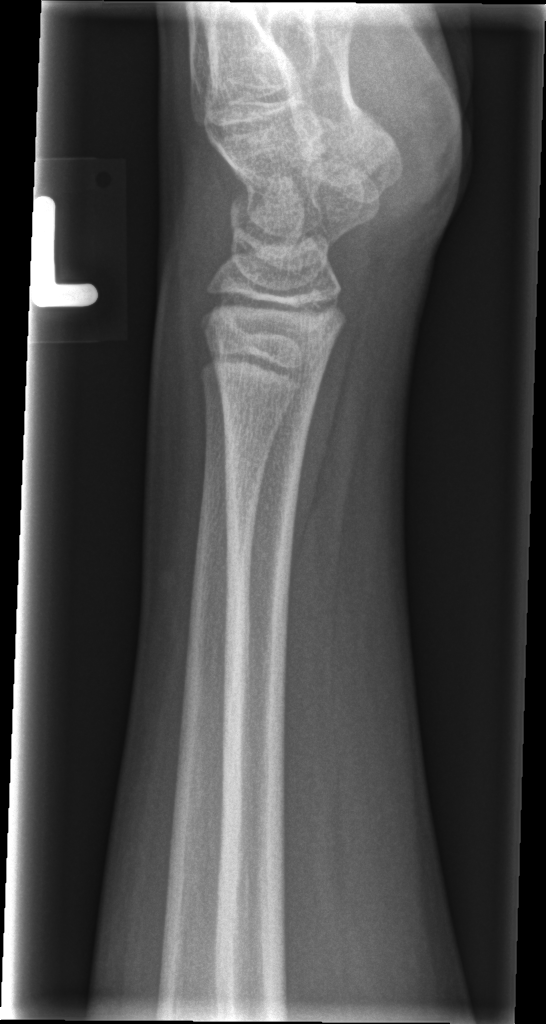
Lt wrist radiograph · lateral projection · pediatric patient (girl, age 12.2) —
FINDINGS: No fracture labeled.